Left wrist plain film, lateral view, presentation radiograph, image 97.8 mm wide — 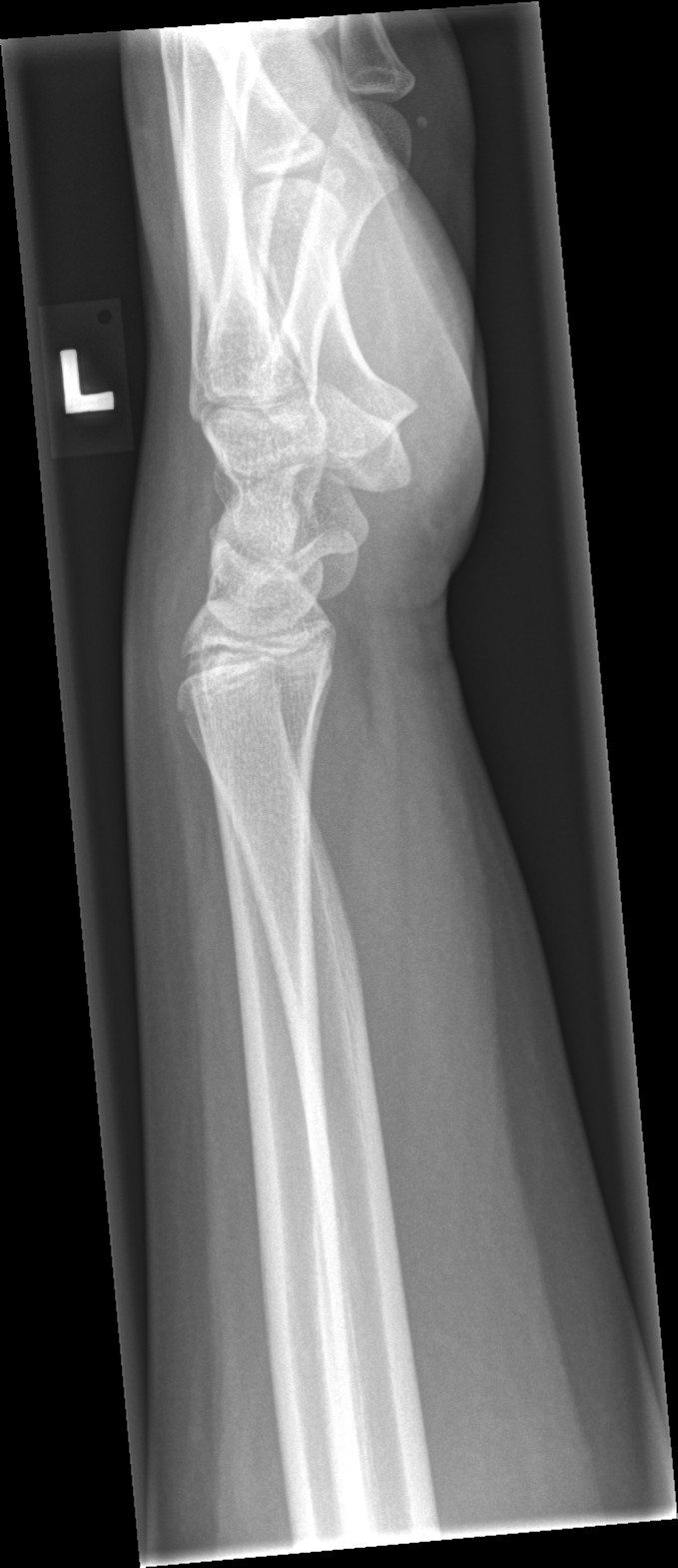

FINDINGS — No fracture bounding box.